Lat | left wrist radiograph | acquired on Siemens | image width 89.6 mm | image size 622x1232 — 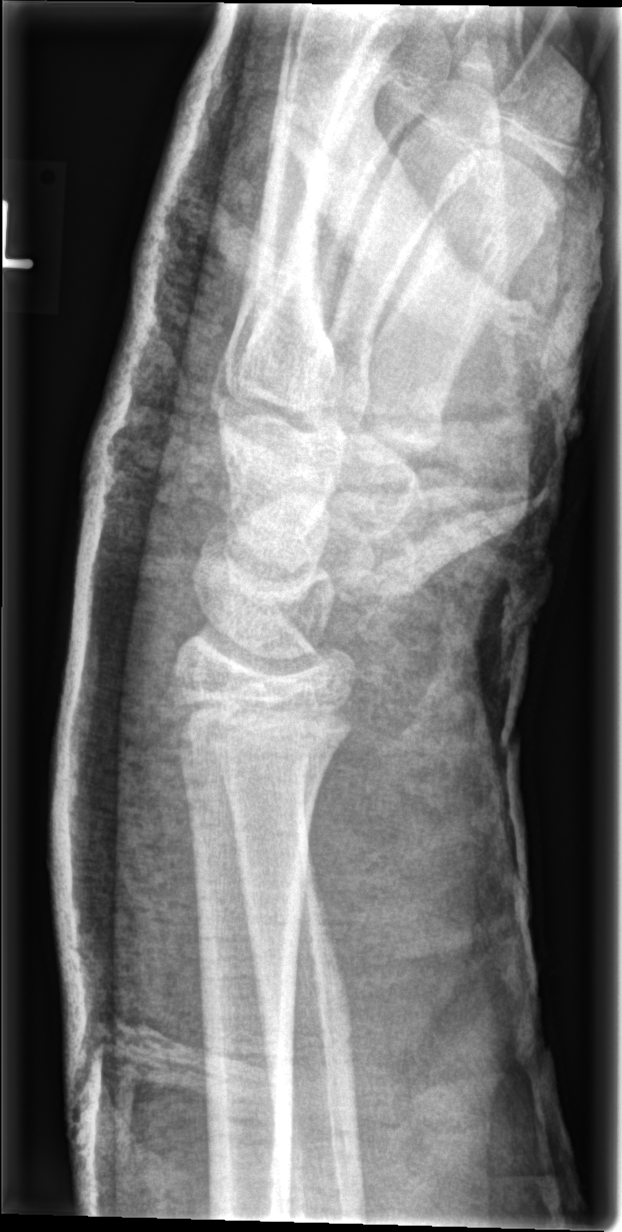

(boxes as x1,y1,x2,y2 (top-left / bottom-right, pixel units))
Q: Any fracture seen?
A: Fx identified at 169 678 354 767